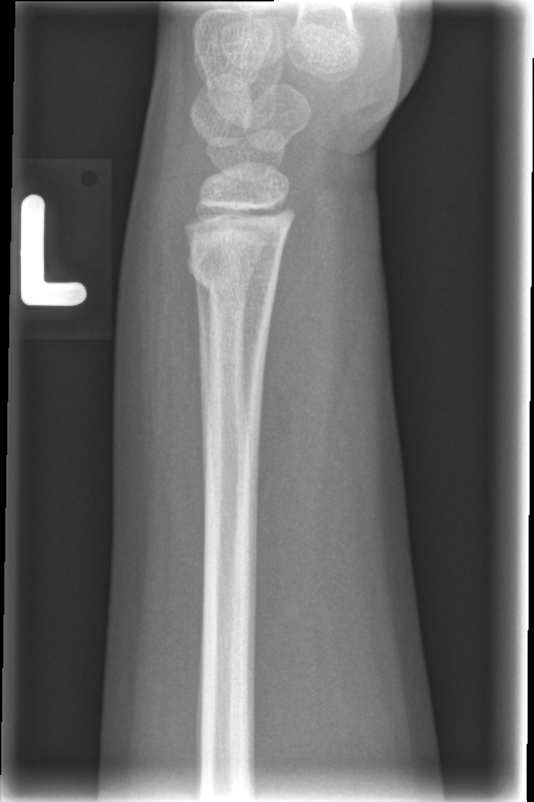
Lateral view · L wrist radiograph · initial study · acquired on Siemens · image width 76.9 mm.
Pixel coordinates, top-left origin, xyxy. Soft tissue abnormality: (117, 133, 206, 512). Fracture — (184, 240, 281, 302). Positive pronator fat-pad sign — (253, 214, 340, 560).